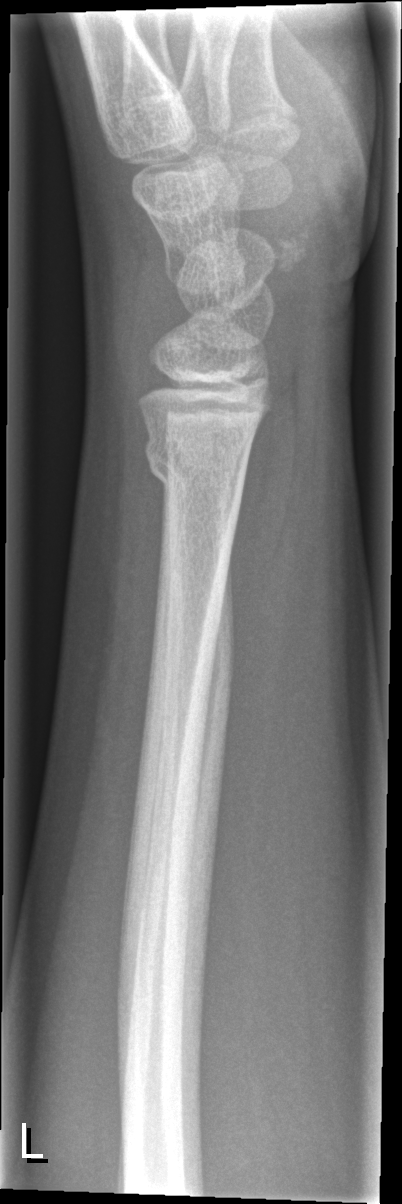
Lat projection · left plain radiograph of the wrist · pediatric patient (male, age 9.1) · initial study · 57.9 mm image width · 402 by 1204 pixels:
Coordinates are [x1, y1, x2, y2] in image pixels.
Fx — (left=140, top=422, right=251, bottom=517).
AO code 23r-M/2.1.
Positive pronator fat-pad sign — (left=227, top=353, right=300, bottom=634).